Right wrist X-ray; lateral view; 8.5y F; detector: Siemens; 447x850.

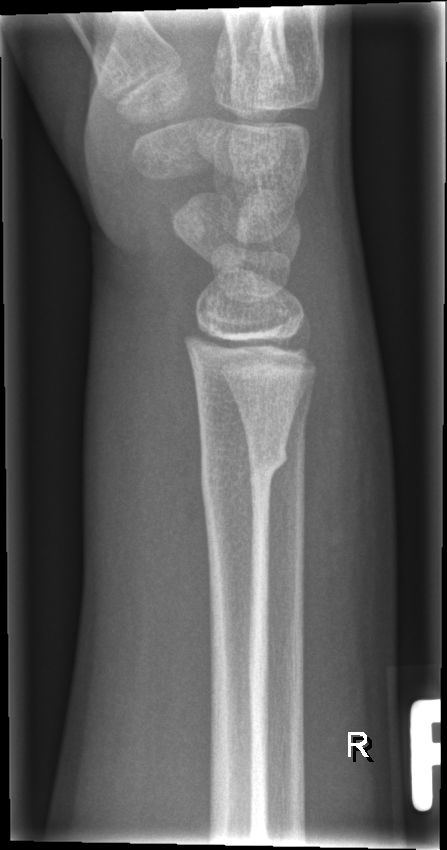

Positive pronator fat-pad sign — (left=127, top=301, right=216, bottom=745).
Fx identified at (left=198, top=421, right=291, bottom=511).